Rt wrist X-ray; PA/AP projection.

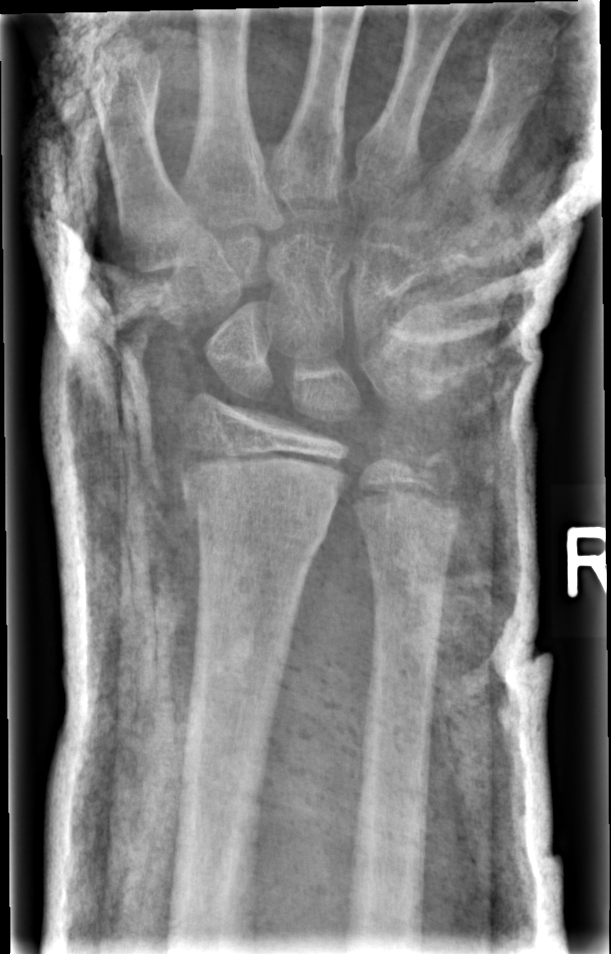

Q: Any fracture seen?
A: Fracture identified at [177, 474, 331, 556]